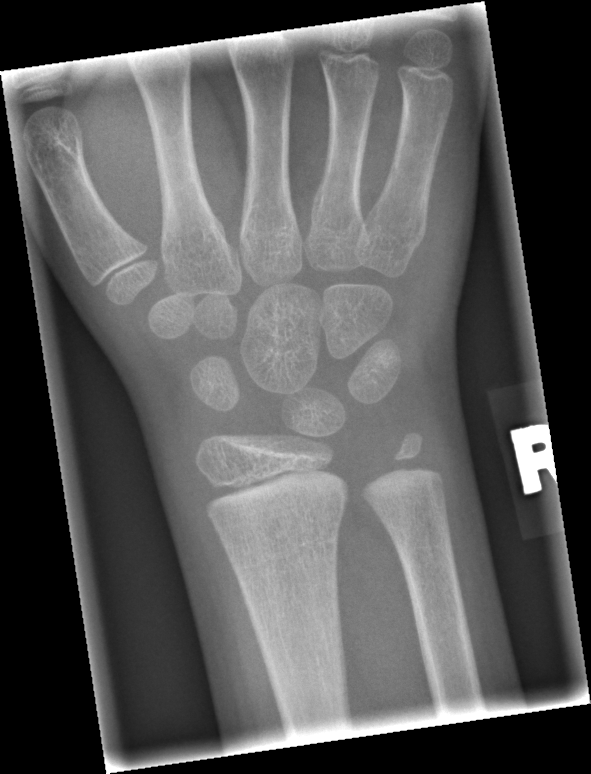

PA projection; Rt wrist plain film; 6.6-year-old female —
  ao: 23r-M/2.1
  fracture: present but not clearly seen in this view